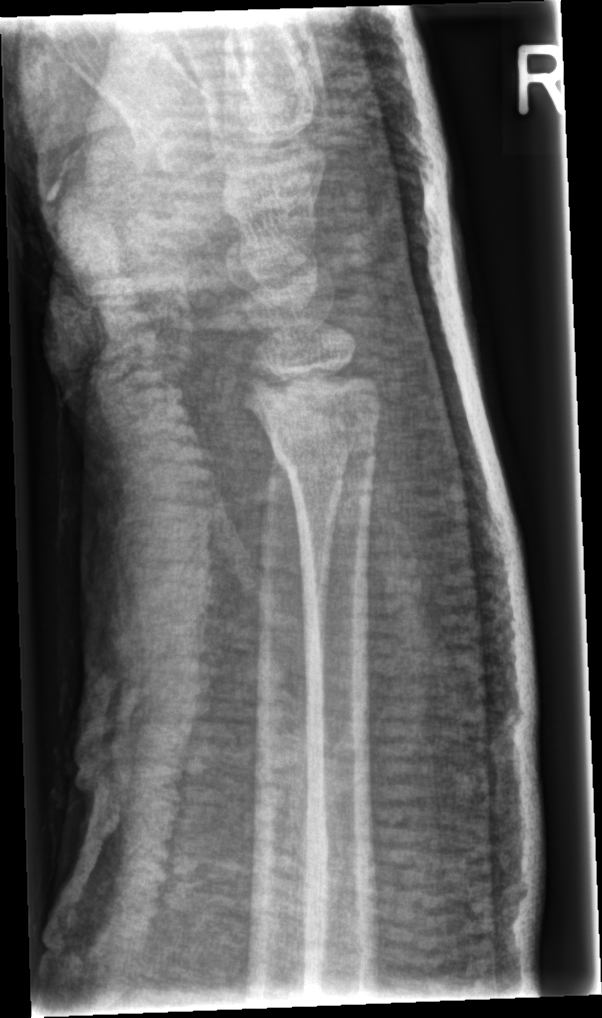
Rt wrist XR; lat; cast present
Bounding boxes in image-pixel xyxy. Bone fracture — <268,419>-<385,502>. AO code 23r-M/3.1; 23u-M/2.1.